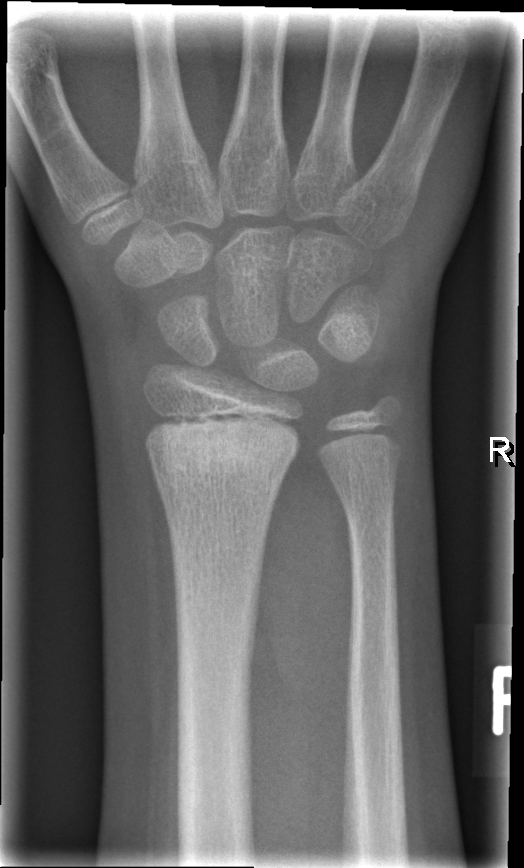
Posteroanterior; right wrist X-ray; age 8.8 y, girl; 524 x 868 px.
Boxes as x1,y1,x2,y2 (top-left / bottom-right, pixel units).
Fx identified at 139,411,303,489.